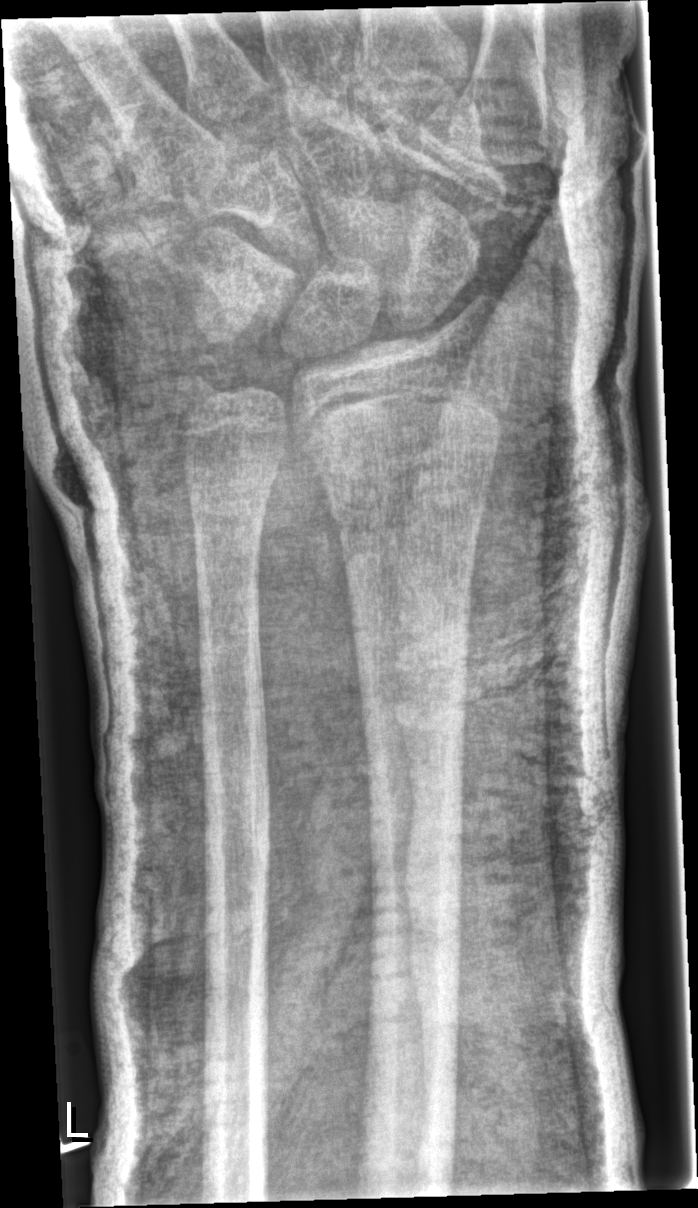

Frontal projection; L wrist plain film; follow-up study; detector: Siemens
Fx identified at (left=307, top=423, right=499, bottom=532) (left=173, top=352, right=234, bottom=407).